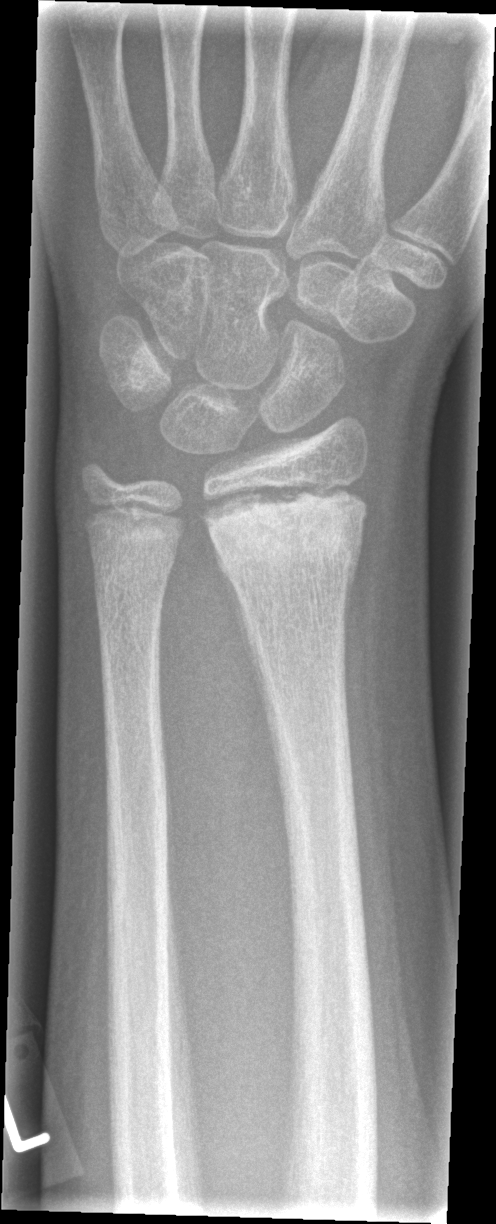 Frontal view · L wrist X-ray · female, 10.4 yo · subsequent exam · Siemens
AO/OTA = 23-M/2.1
bone fracture = [207, 485, 370, 577]; [84, 504, 187, 559]